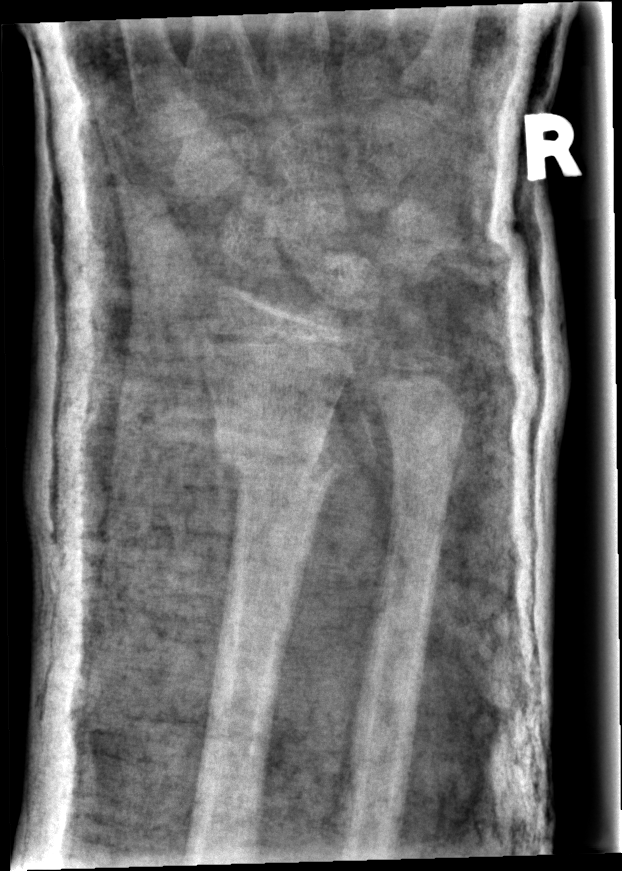

Rt wrist radiograph | posteroanterior projection | subsequent exam —
AO code 23r-M/3.1; 23u-M/2.1.
Fracture — 210,413,339,503.